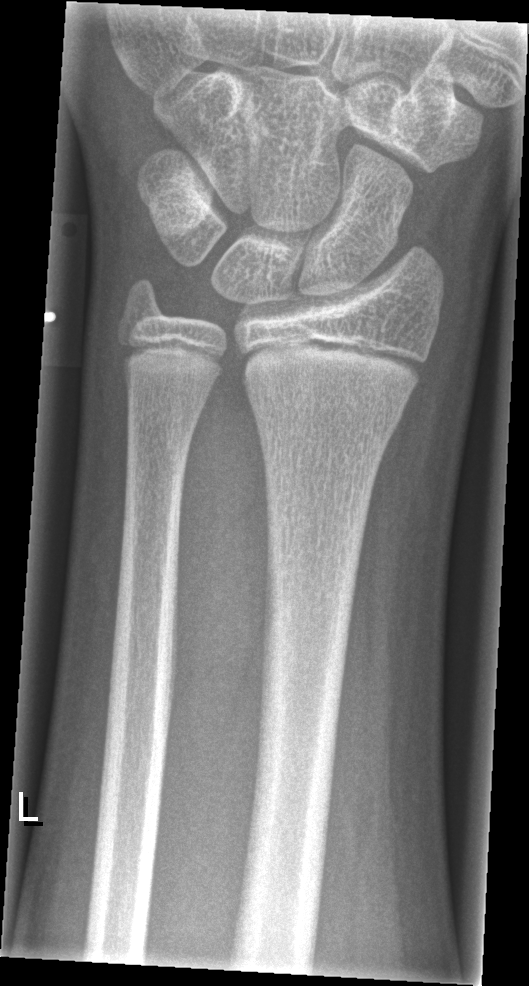
Left wrist plain film · posteroanterior projection · image width 76.2 mm · 529x986.
Q: AO code?
A: AO/OTA classification: 23r-M/2.1
Q: Any fracture seen?
A: Fracture: present but not clearly seen in this view